PA/AP, L wrist XR, initial study, detector: Siemens, image size 682x1244: 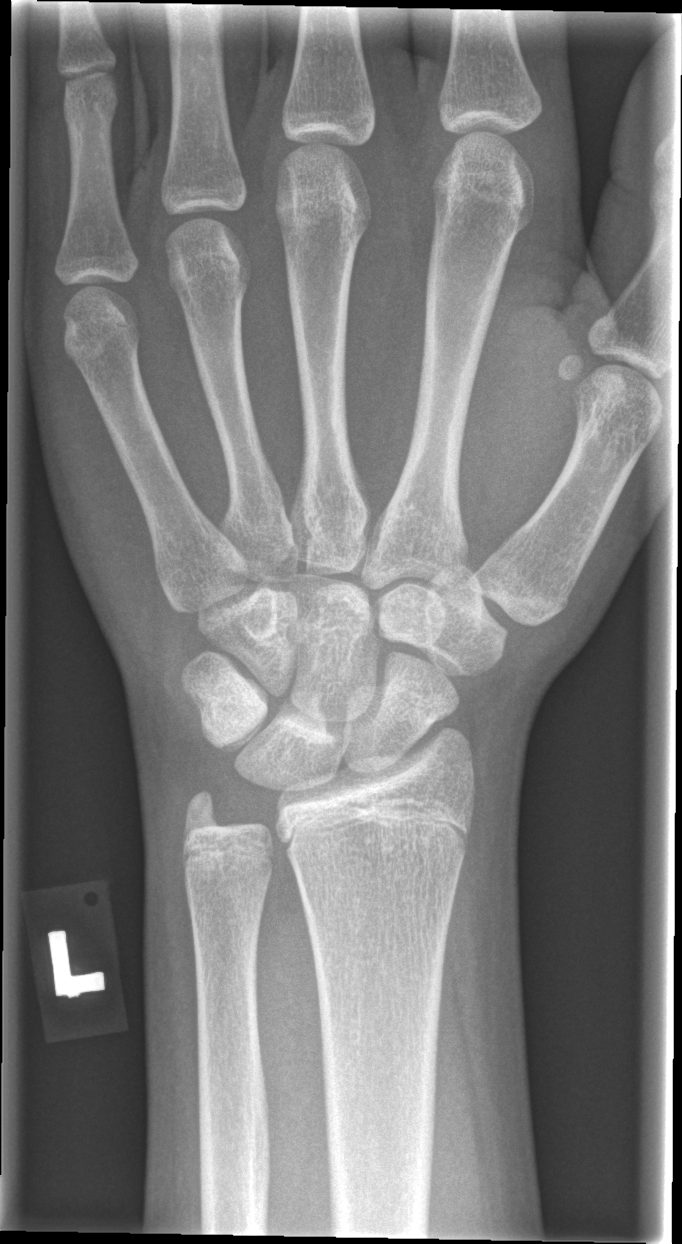

No fracture labeled.